R pediatric wrist radiograph · lat projection · girl, 10.6 yo.

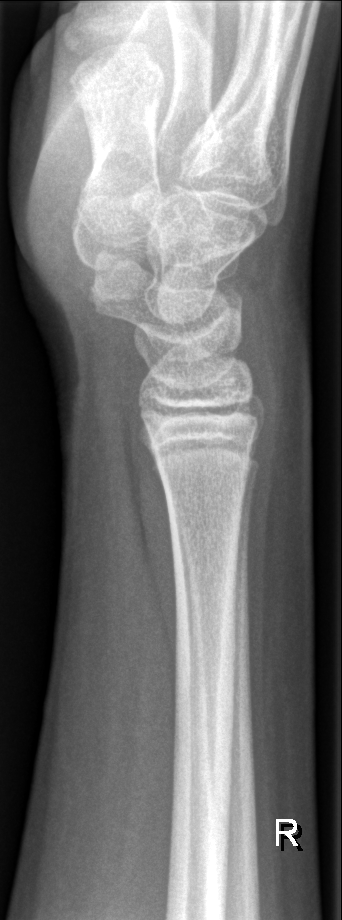
No Fx annotated.